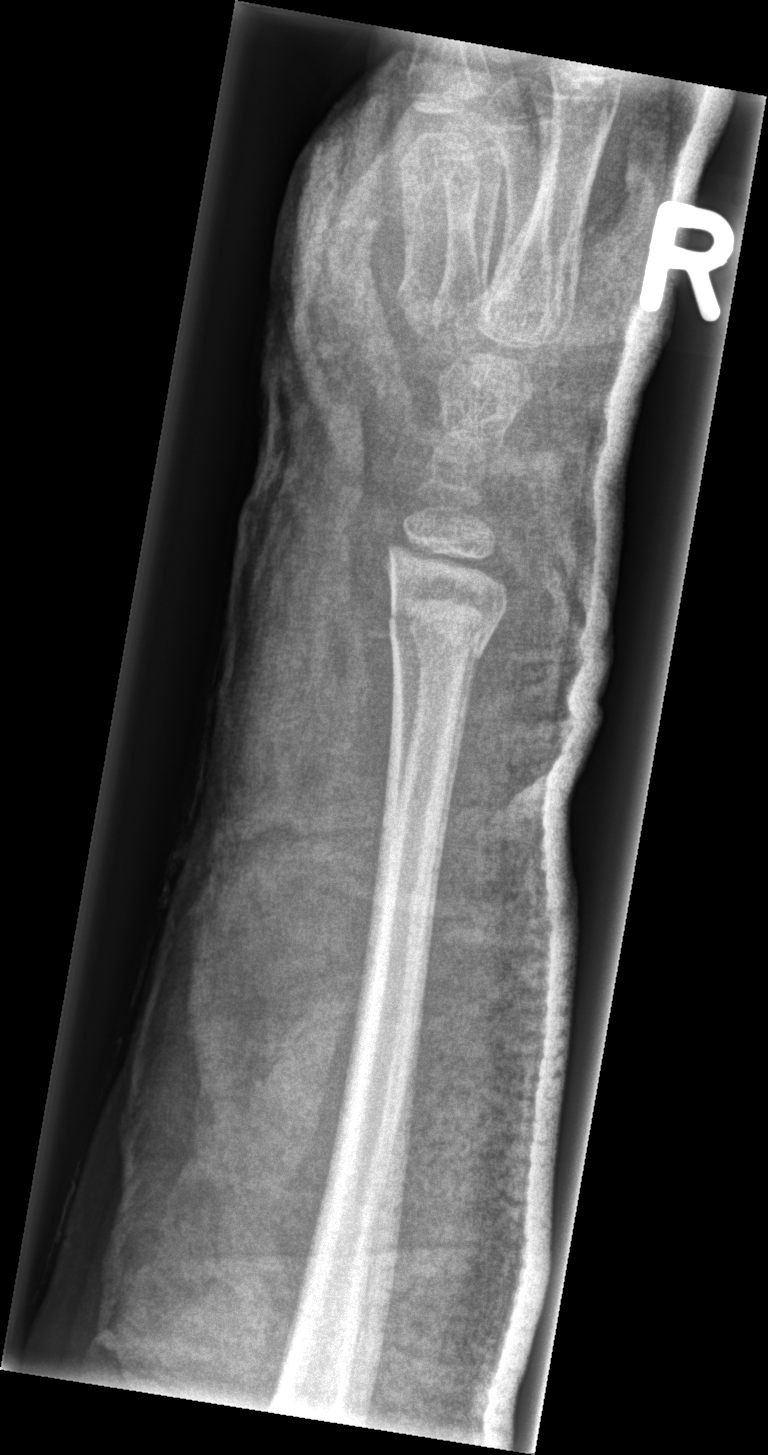

Lateral view | right wrist pediatric wrist radiograph | boy, 6.8 yo | imaged through cast
{
  "fracture": "1 @ [x1=389, y1=593, x2=494, y2=668]",
  "ao": "23r-M/3.1"
}